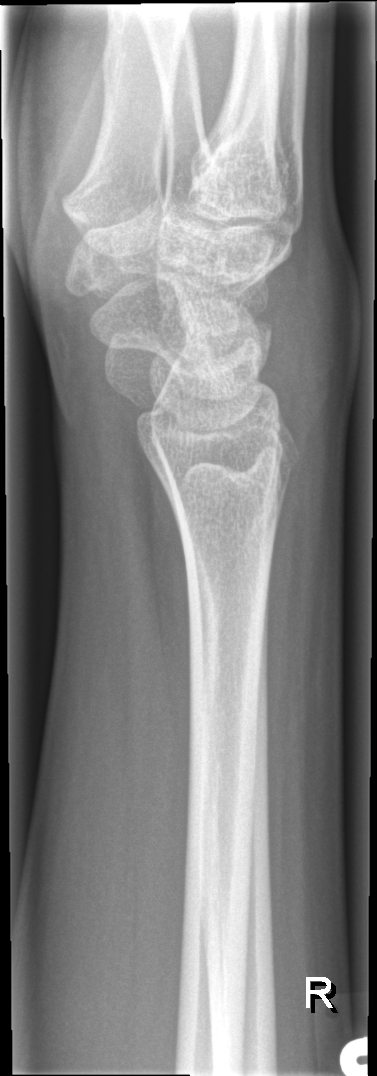 Right wrist radiograph | lat view | girl, 16.8 yo
FINDINGS: Soft-tissue finding identified at [x1=257, y1=206, x2=360, y2=456]. AO code 23r-M/2.1. Fracture: [x1=162, y1=441, x2=306, y2=498].